L wrist X-ray · lateral projection · pediatric patient (male, age 9.8).

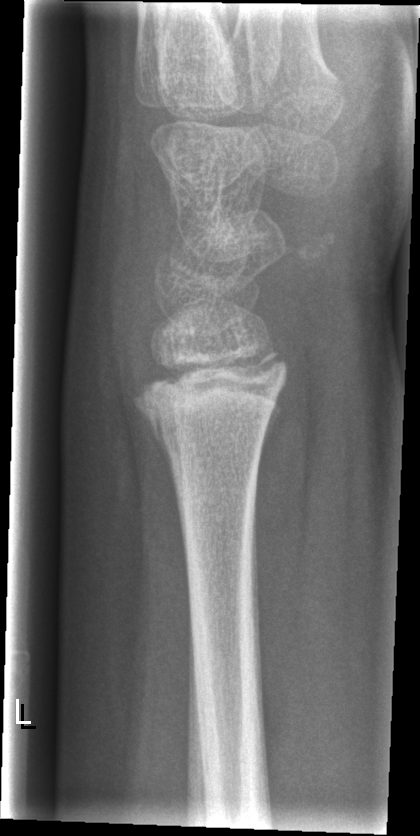

AO/OTA: 23r-E/2.1
osteopenia: present
Fx: [132, 350, 285, 468]